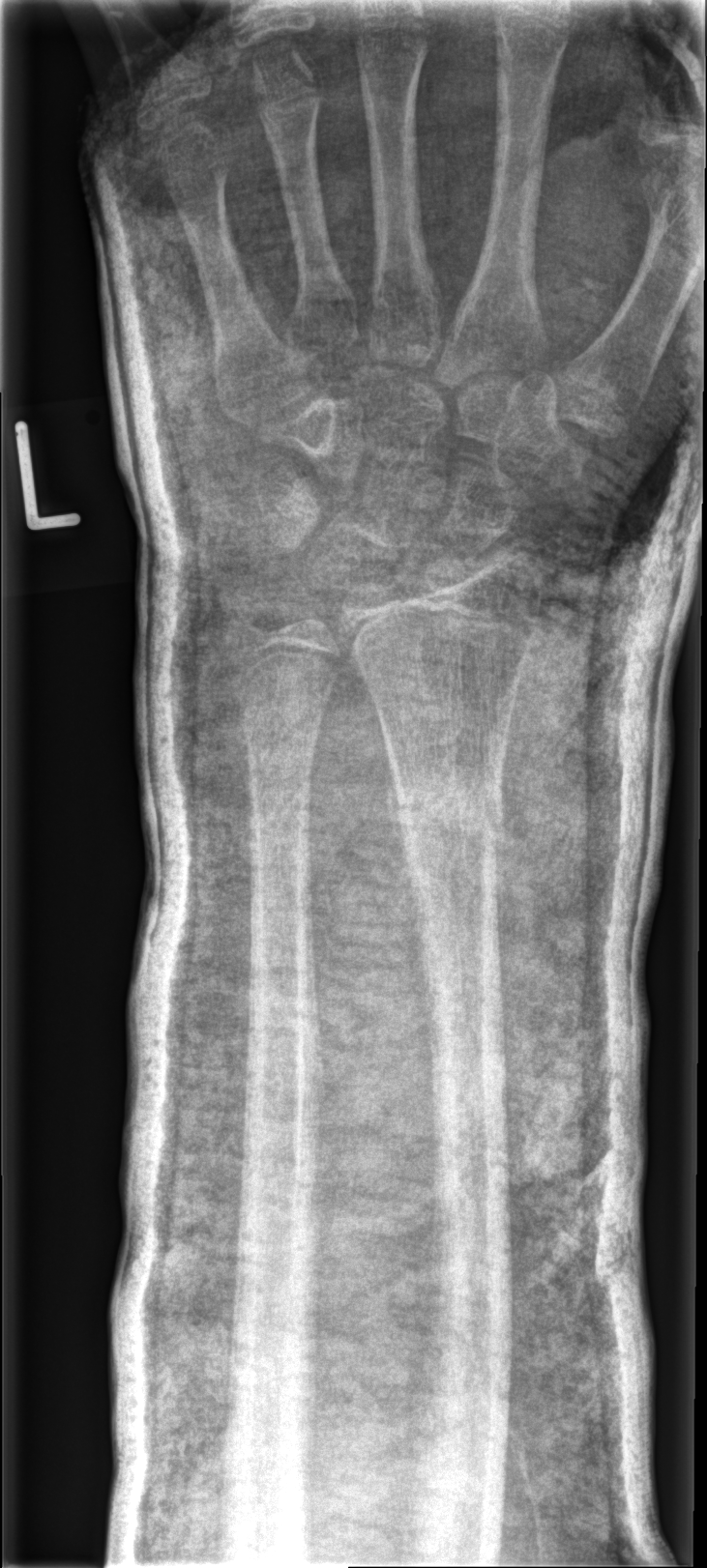
Frontal projection · left plain radiograph of the wrist · pediatric patient (male, age 14.2) · 105.3 mm image width.
Boxes as x1,y1,x2,y2 (top-left / bottom-right, pixel units).
One Fx at [388, 775, 508, 868].